Lat projection, left wrist radiograph, age 14.5 y, boy:
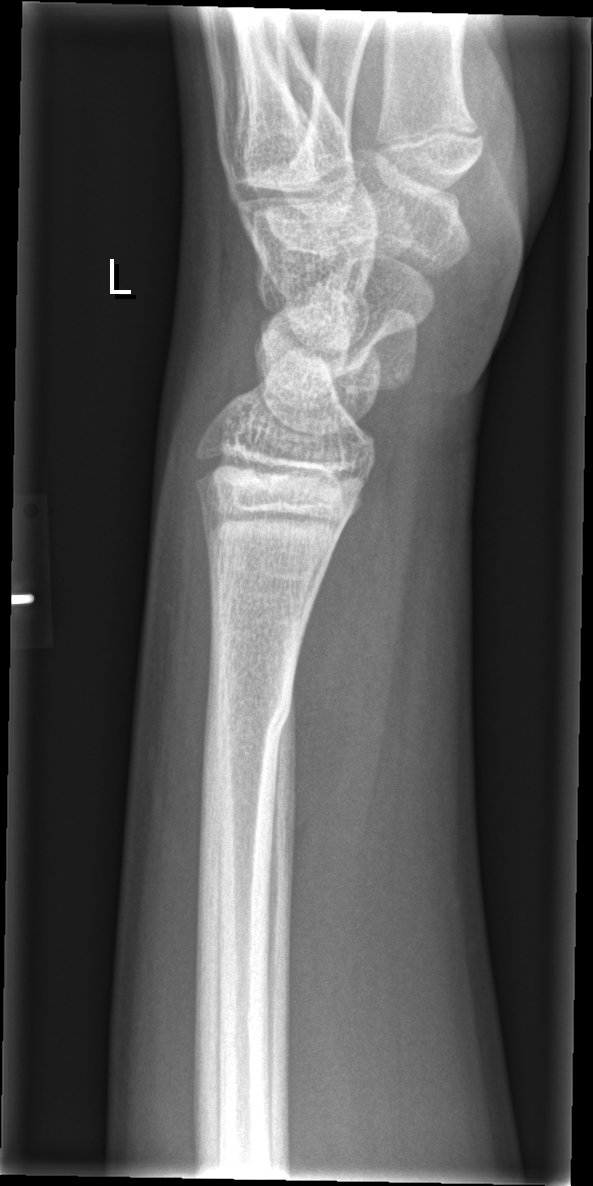
* Pixel coordinates, top-left origin, xyxy.
* Positive pronator fat-pad sign — (left=295, top=450, right=401, bottom=826).
* AO code 23r-M/2.1.
* Fx — (left=199, top=666, right=295, bottom=756).